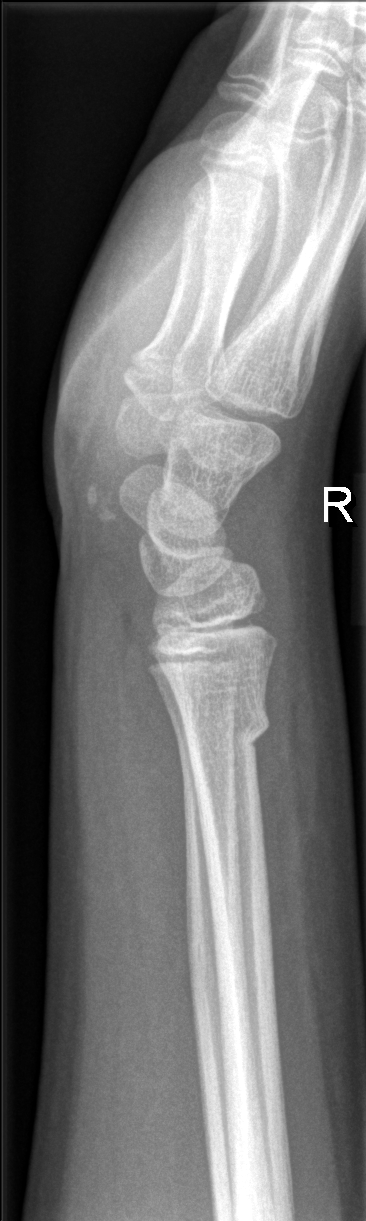 Right plain radiograph of the wrist; lat projection; 9-year-old girl; initial study; acquired on Siemens; image 52.7 mm wide —
(boxes as x1,y1,x2,y2 (top-left / bottom-right, pixel units))
Q: What is the AO/OTA classification?
A: AO code 23r-M/2.1
Q: Pronator fat-pad sign?
A: Positive pronator fat-pad sign identified at 107,612,201,1023
Q: Is there a fracture?
A: Bone fracture — 173,693,271,767